Right plain radiograph of the wrist · lateral view · pediatric patient (male, age 13.4) · follow-up study · cast in situ · detector: Siemens · image size 474x1006:
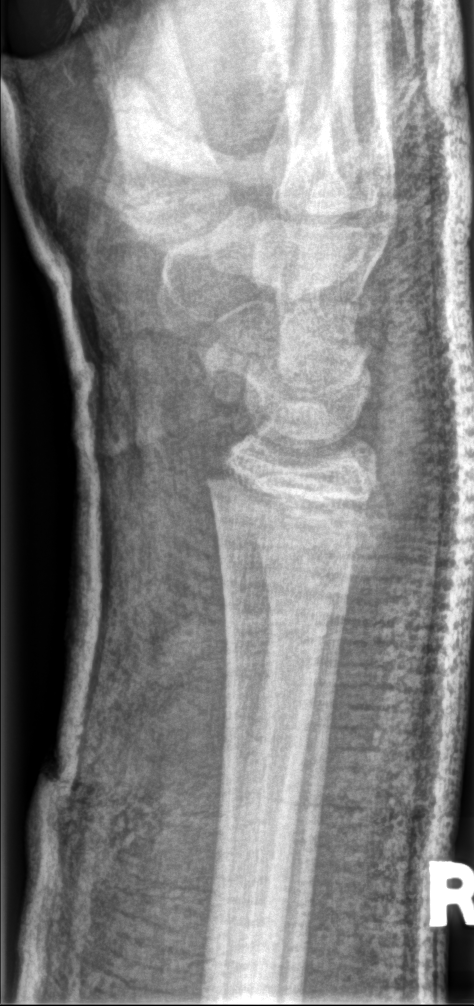

Bone fracture = bbox(199, 464, 397, 605)